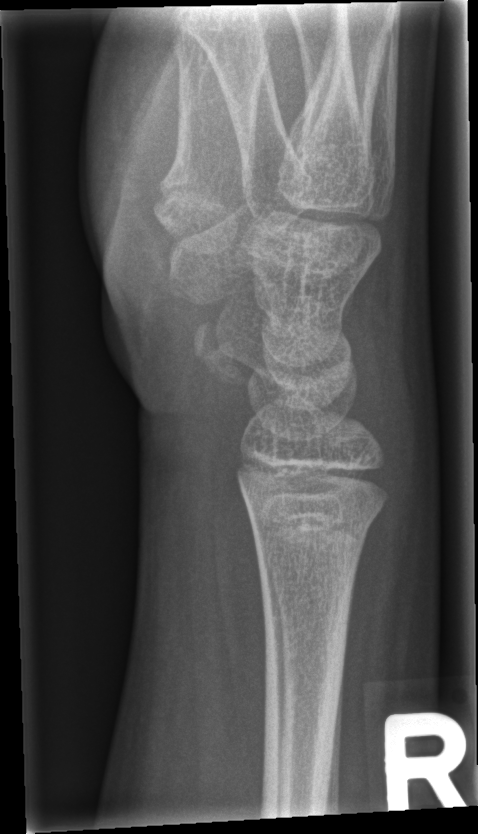 Rt pediatric wrist radiograph · lat · pediatric patient (male, age 12.5) · presentation radiograph · acquired on Siemens:
• Bone fracture identified at <235,489>-<389,547>.